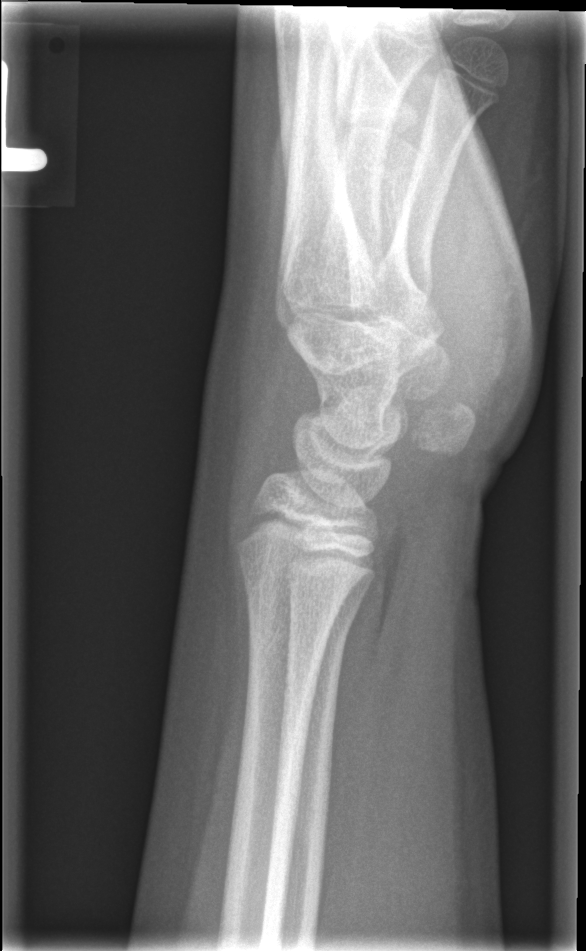
Lt wrist X-ray | lat projection:
  fracture: none labeled